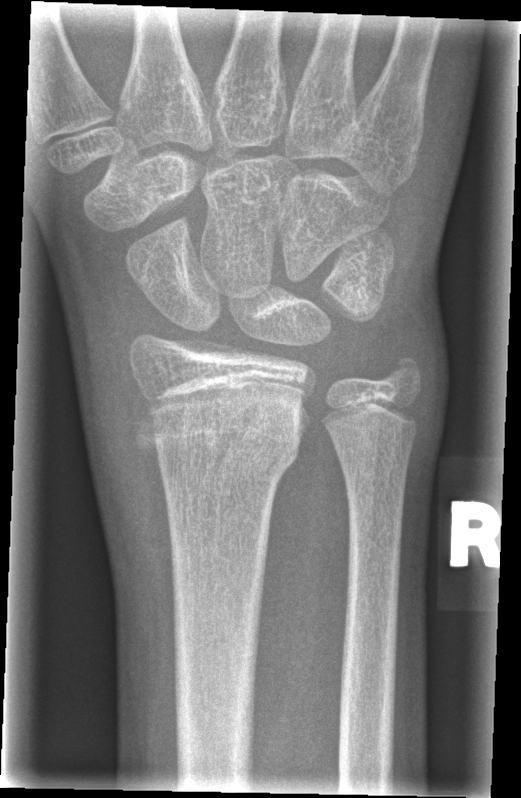 Posteroanterior view | right wrist radiograph | 12.3y M
Fractures — [x1=129, y1=372, x2=312, y2=495] [x1=379, y1=347, x2=427, y2=406].
Fracture classified AO/OTA 23r-E/2.1; 23u-E/7.